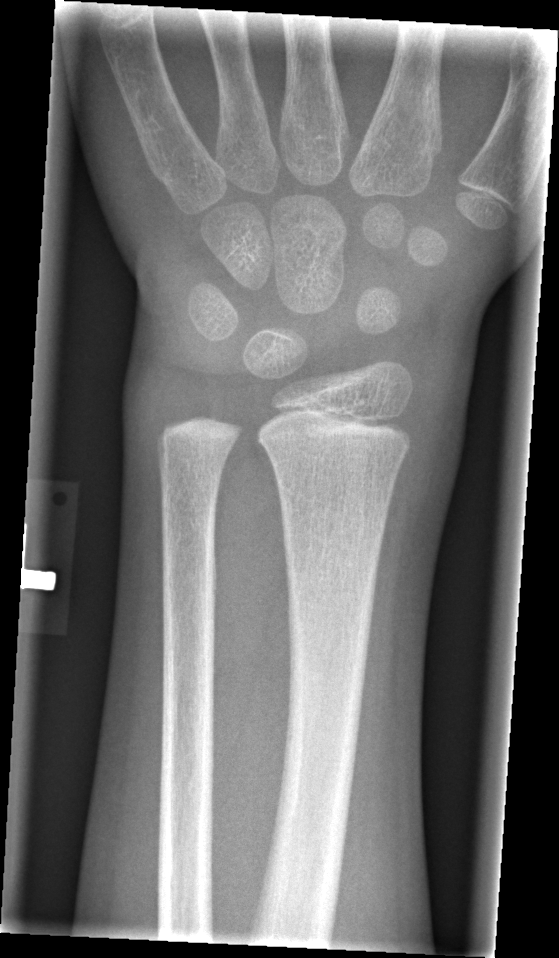

Posteroanterior view | L wrist plain film | boy, 7.4 yo | 559 x 958 px:
Findings: No fracture labeled.